PA view | Lt wrist XR | boy, 11.5 yo 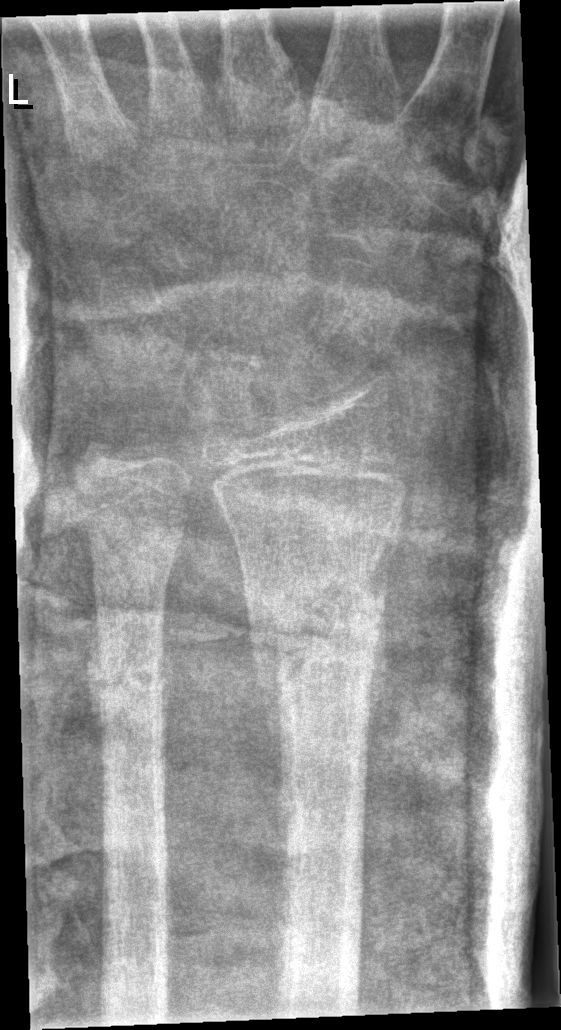 (pixel coordinates, top-left origin, xyxy)
periosteal new bone: [244, 595, 290, 914]; [362, 577, 390, 784]; [86, 592, 106, 799]; [156, 601, 175, 794]
osteopenia: present
fracture: [249, 561, 388, 691], [90, 649, 166, 713]
AO code: 23-M/3.1; 23u-E/7